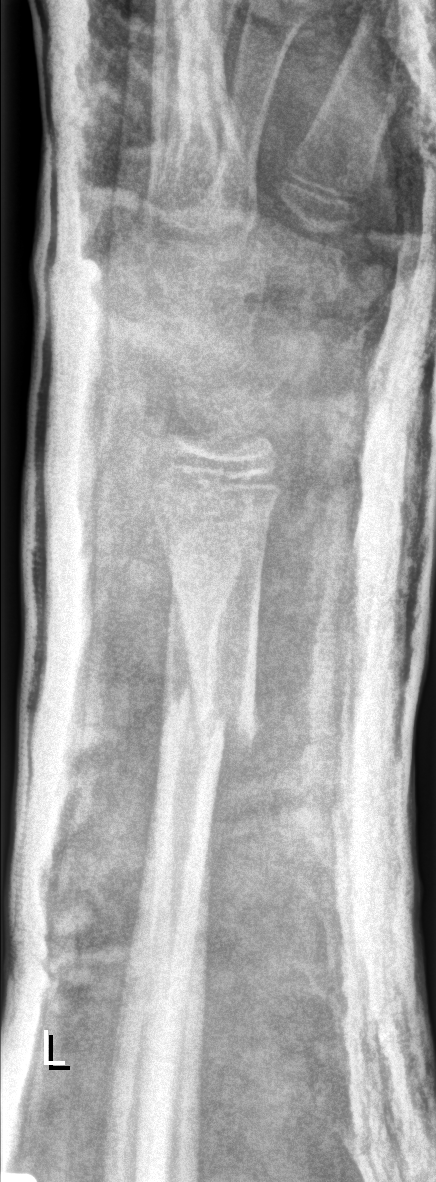
Lat view; Lt wrist plain film; 9.8-year-old girl; in cast.
Bone fracture = 2 @ 152 677 263 764 | 164 560 237 633